Left wrist radiograph; lateral view; 9.9y F. 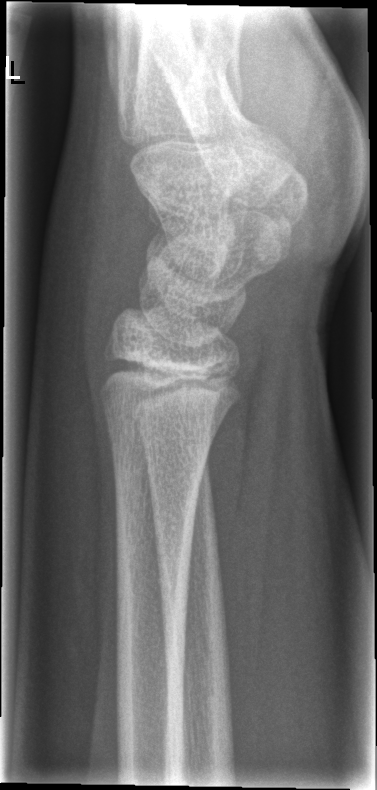
Fx = none labeled